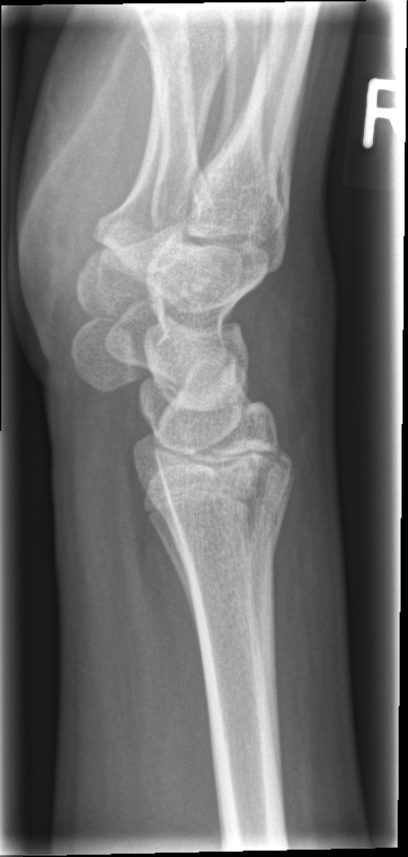
Lateral view · R wrist X-ray · index exam.
Bounding boxes in image-pixel xyxy. Fx identified at <141,478>-<295,570>. One soft-tissue swelling at <248,243>-<341,446>.